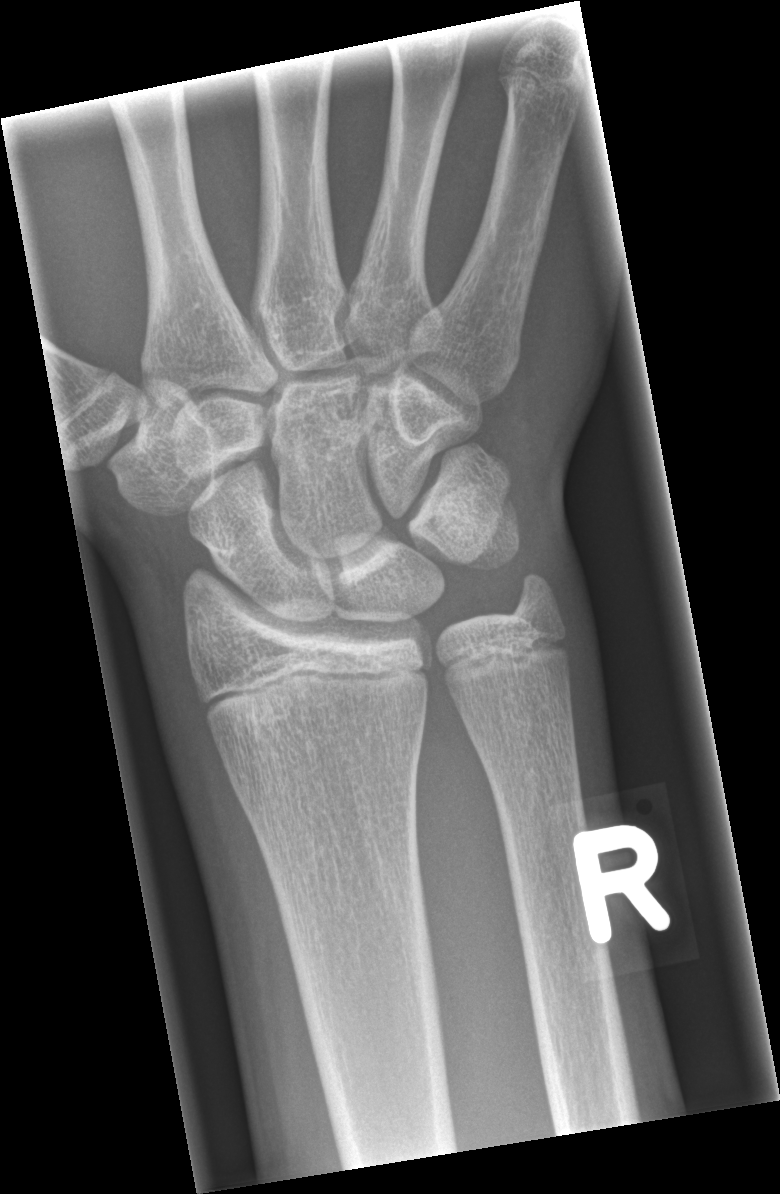 PA/AP view; right wrist pediatric wrist radiograph; pediatric patient (boy, age 15.1); 112.3 mm image width; image size 780x1194 —
fracture: none labeled